Lat projection, left wrist plain radiograph of the wrist —
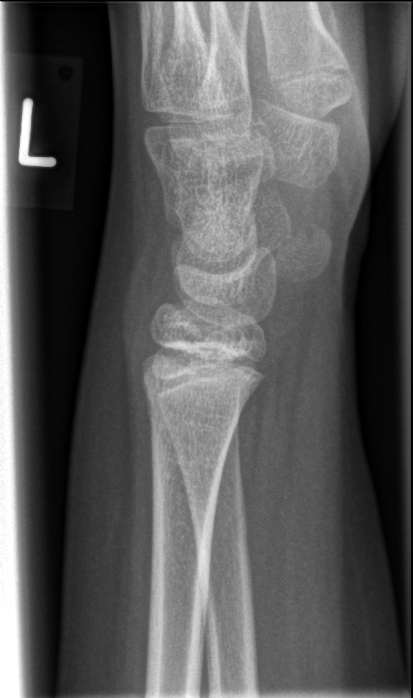 - No fracture labeled.